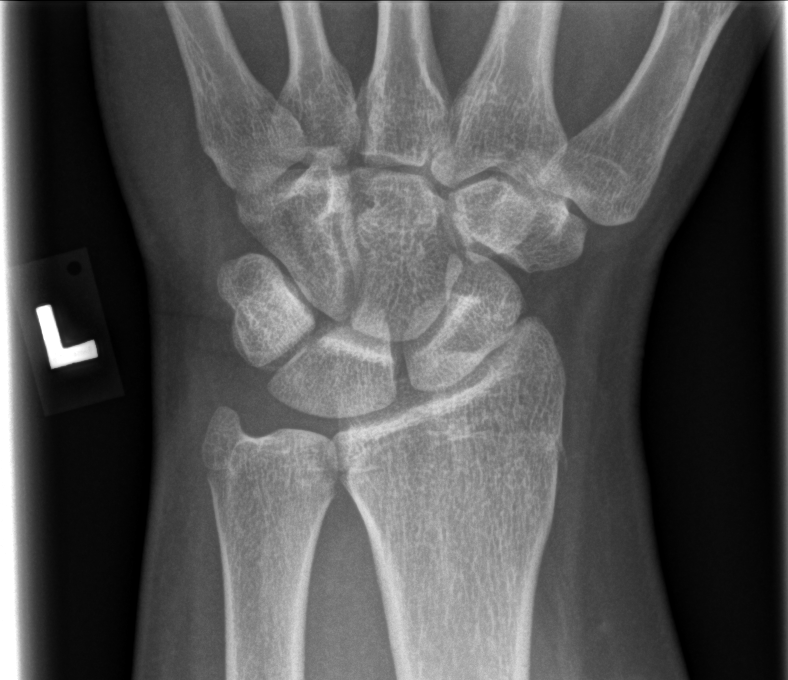
Posteroanterior projection · L wrist radiograph · index exam · image size 788x680 —
No Fx annotated.